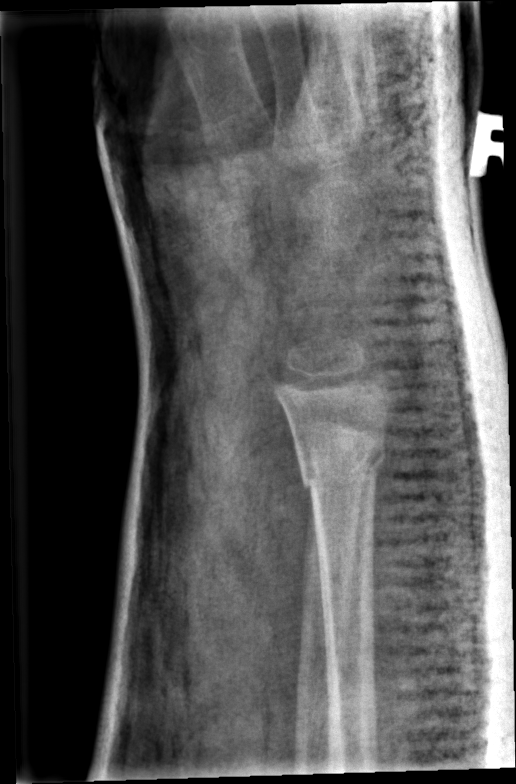
Lat, right wrist plain film, pediatric patient (boy, age 4.3), subsequent exam
Fx: <293,426>-<391,503>. AO code 23r-M/3.1; 23u-M/2.1.